Right pediatric wrist radiograph; lateral projection; image 69.0 mm wide; 479 x 1050 px.

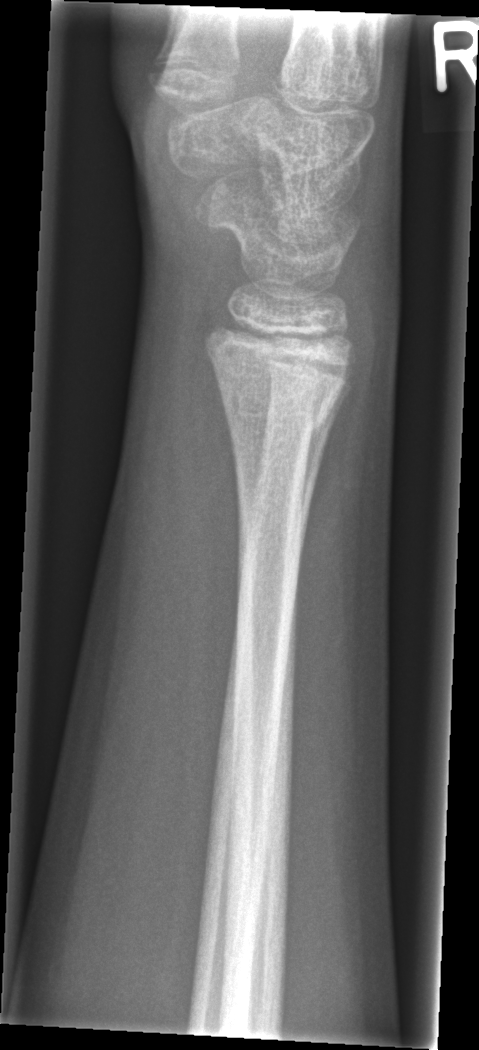

AO classification: 23r-M/3.1; 23u-E/7
Fracture: <208,376>-<347,457>